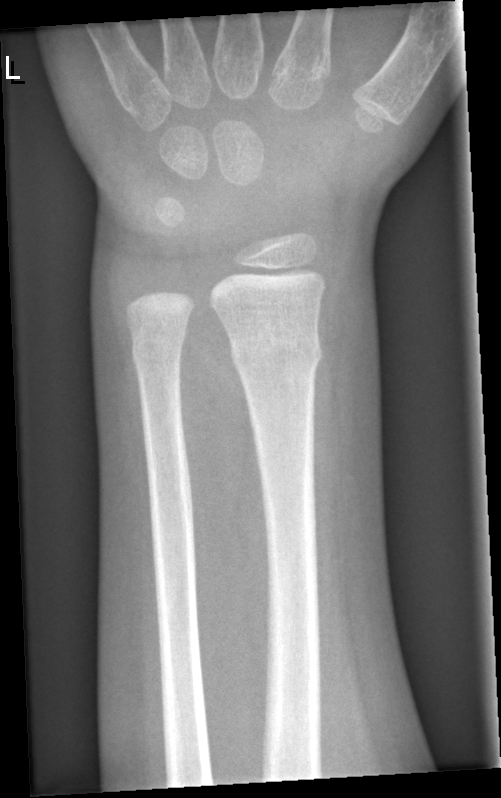

PA, left wrist plain film.
FINDINGS — Two bone fractures at [x1=226, y1=329, x2=324, y2=377]; [x1=129, y1=331, x2=184, y2=369]. AO/OTA classification: 23-M/2.1.